Posteroanterior | right wrist plain radiograph of the wrist:
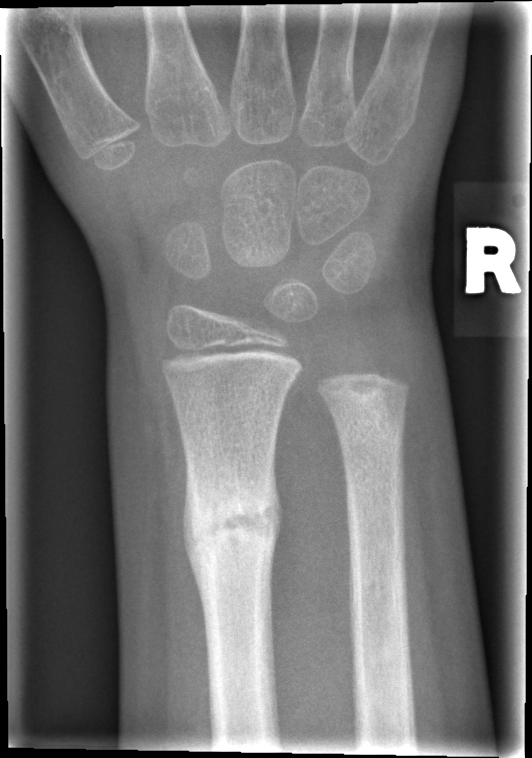 # pixel coordinates, top-left origin, xyxy
periostealreaction: <183,456>-<207,640> <263,448>-<283,594>
fracture: <177,467>-<286,578>
ao: 23r-M/3.1
osteopenia: present